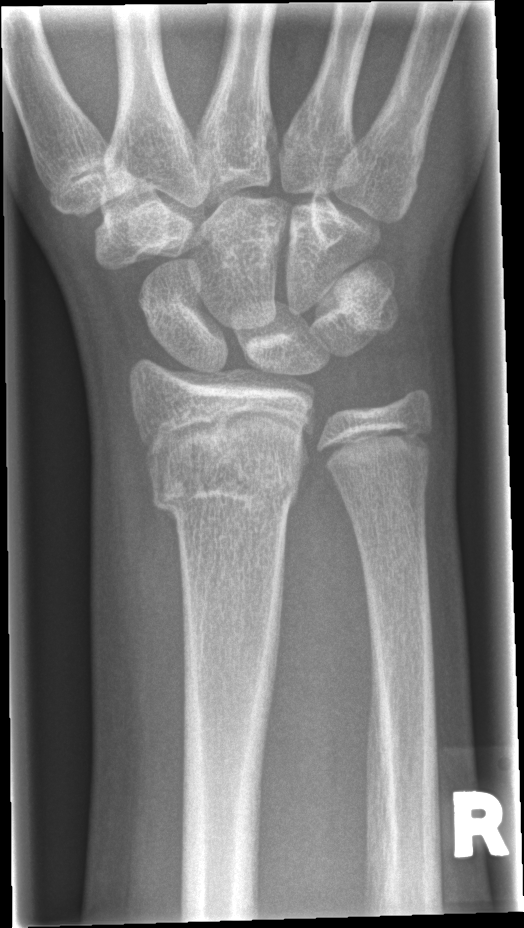

AP projection; right wrist plain film; 12.9y F.
  # pixel coordinates, top-left origin, xyxy
  ao: 23r-M/3.1; 23u-M/2.1; 23u-E/7
  fracture: 2 @ <140,407>-<307,517>, <390,375>-<438,432>